Left pediatric wrist radiograph | AP projection | pediatric patient (male, age 5.3): 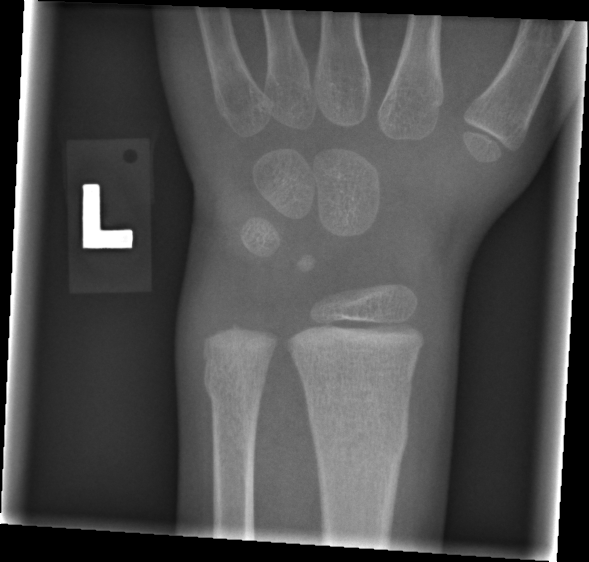
Boxes as x1,y1,x2,y2 (top-left / bottom-right, pixel units). AO/OTA classification: 23-M/2.1. Bone fracture identified at 307,402,412,464; 202,368,267,412.